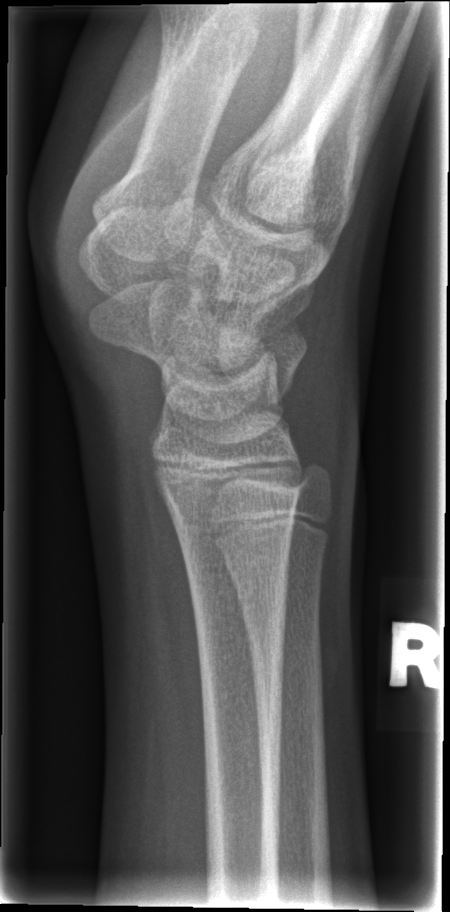 Rt pediatric wrist radiograph · lat · age 14.1 y, boy · 450 by 912 pixels.
No fracture annotation.